Right wrist plain film · lat projection

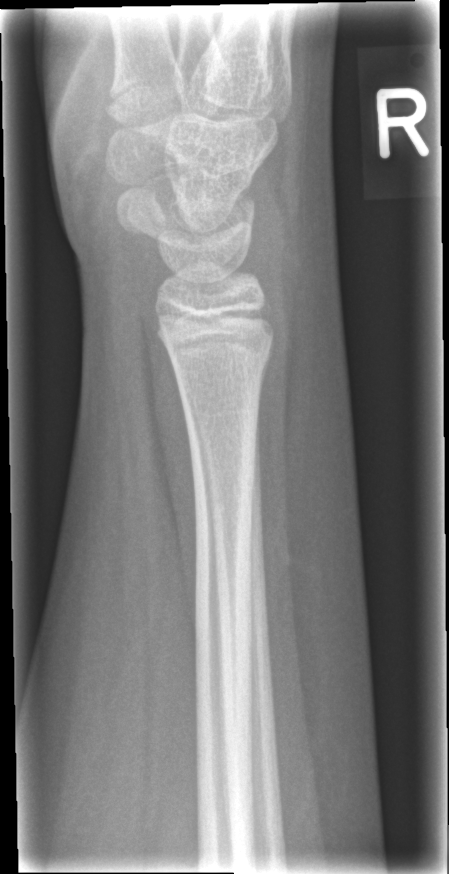
Fracture: none labeled.